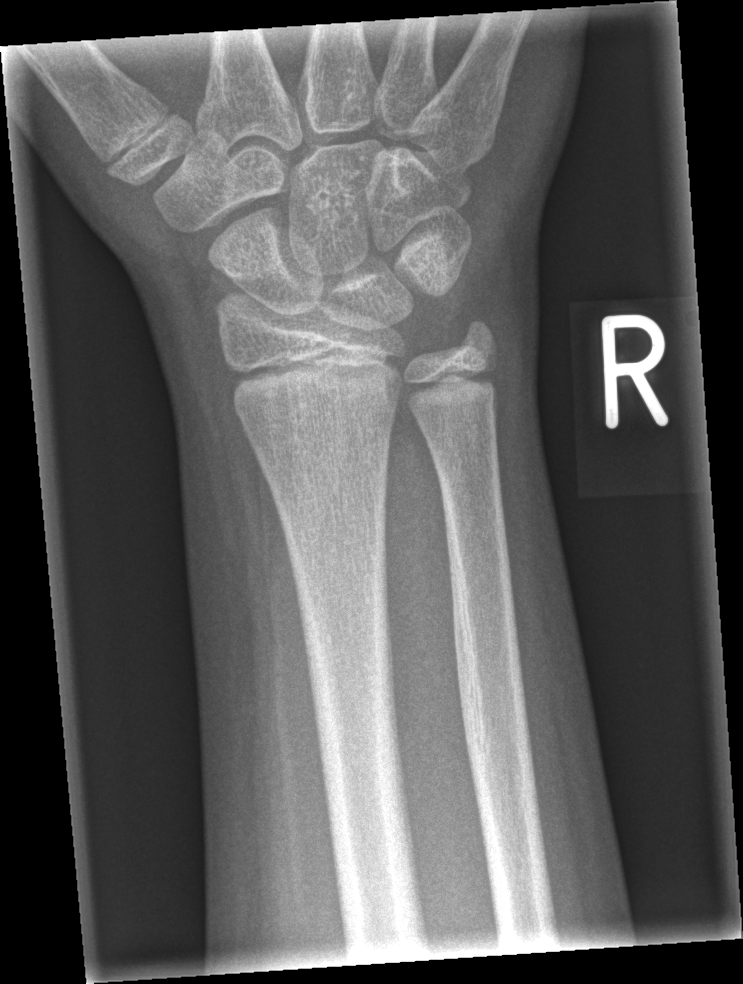
PA/AP projection; right wrist X-ray:
Fx = none labeled